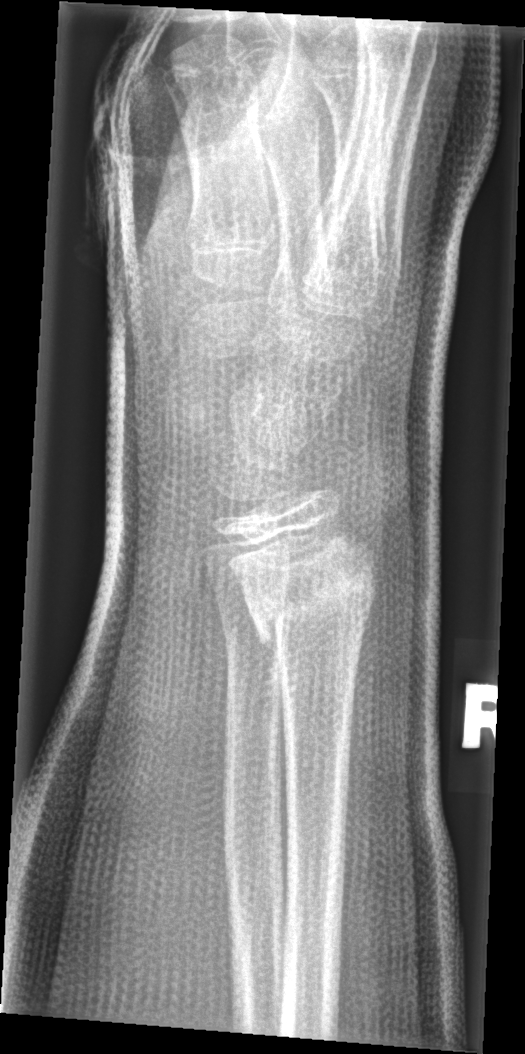
Right wrist X-ray · lat · 10.1-year-old male · cast present.
Fracture classified AO/OTA 23r-E/2.1.
One fracture at 228 521 382 648.